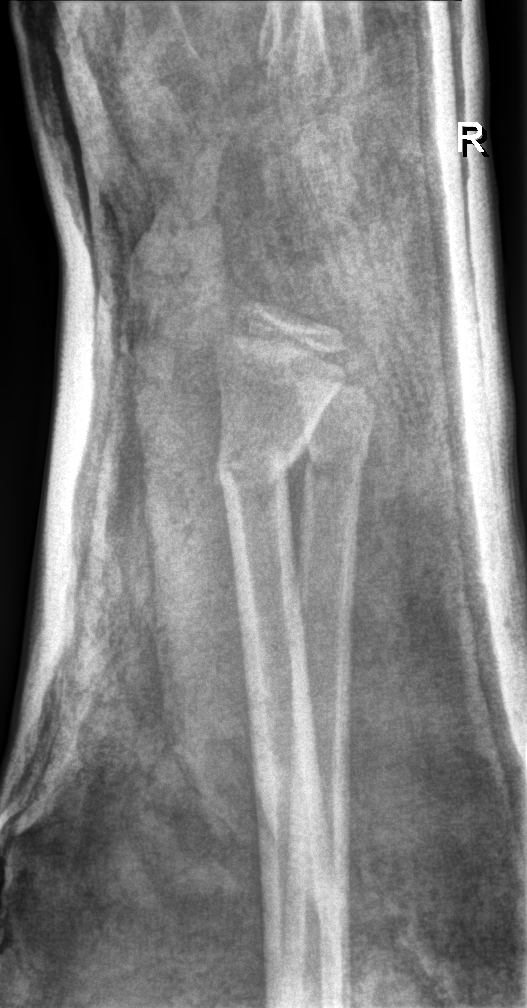 Lateral projection; right wrist radiograph; 8.7-year-old male; cast in situ
Q: Fracture present?
A: Fx — 212 434 301 521; 299 439 372 499
Q: What is the AO/OTA classification?
A: AO/OTA classification: 23r-M/3.1; 23u-M/2.1